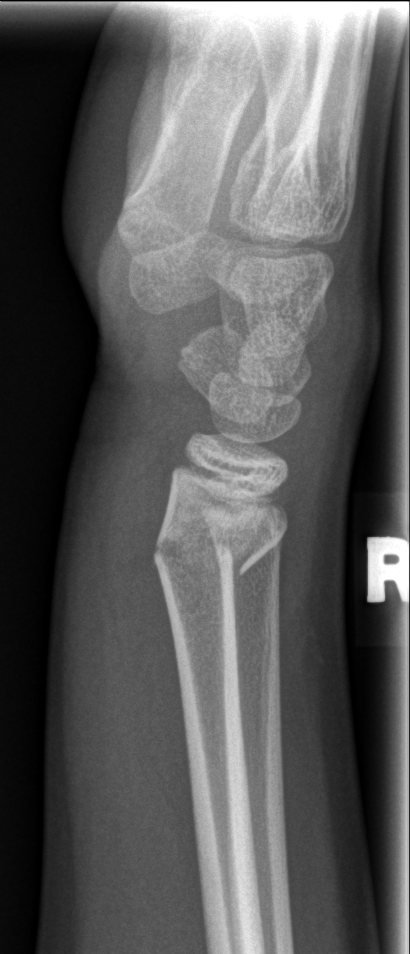
Lateral projection, right wrist radiograph
{
  "_coords": "boxes as x1,y1,x2,y2 (top-left / bottom-right, pixel units)",
  "ao": "23r-M/3.1; 23u-E/7",
  "fracture": "<148,488>-<290,579>",
  "pronatorsign": "1 @ <101,443>-<202,893>"
}